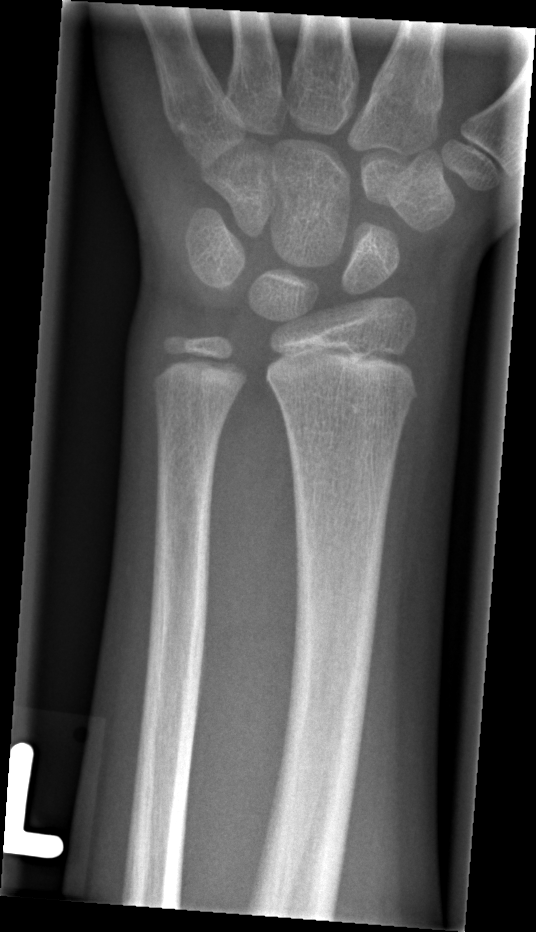
Lt pediatric wrist radiograph; PA/AP view:
FINDINGS: No fracture labeled.